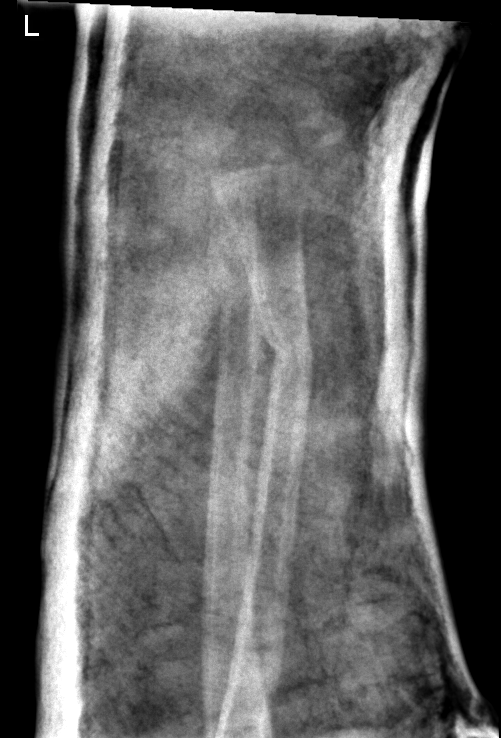

Lateral | Lt wrist radiograph | follow-up | in cast —
(bounding boxes in image-pixel xyxy)
Q: What is the AO/OTA classification?
A: Fracture classified AO/OTA 22r-D/2.1; 23u-M/2.1
Q: Fracture present?
A: Fx: 202 229 268 311; 254 308 318 382